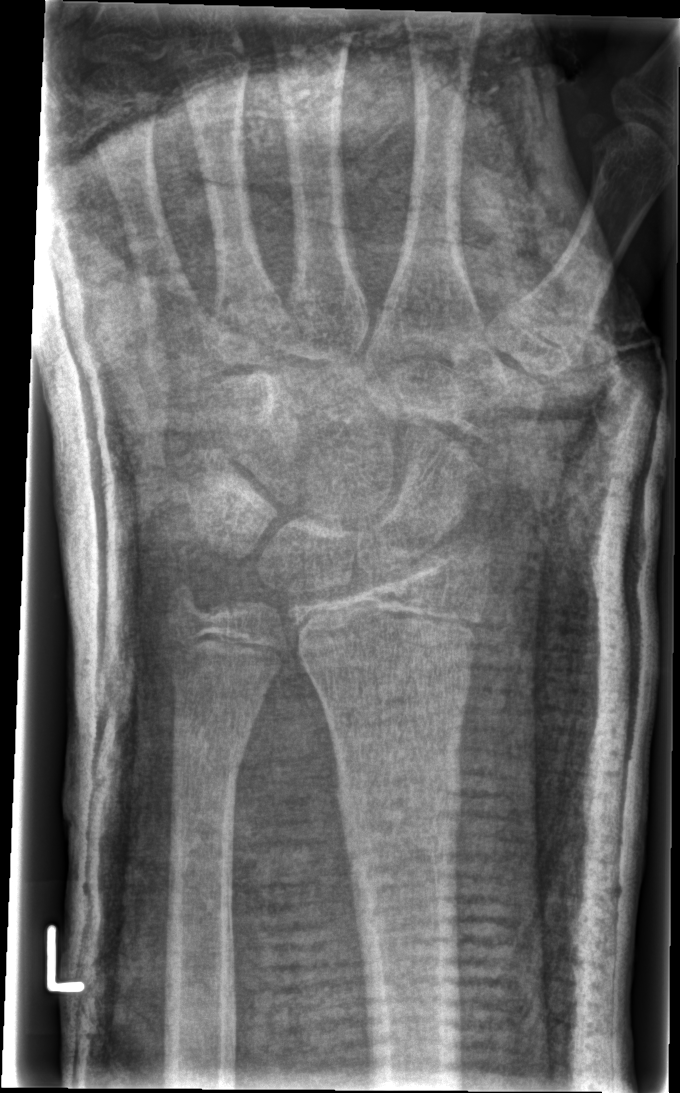

Left wrist radiograph; PA/AP view; age 14.8 y, male; image 97.9 mm wide:
- Fx — [334, 766, 471, 863]; [168, 717, 254, 774].
- AO/OTA classification: 23-M/2.1.